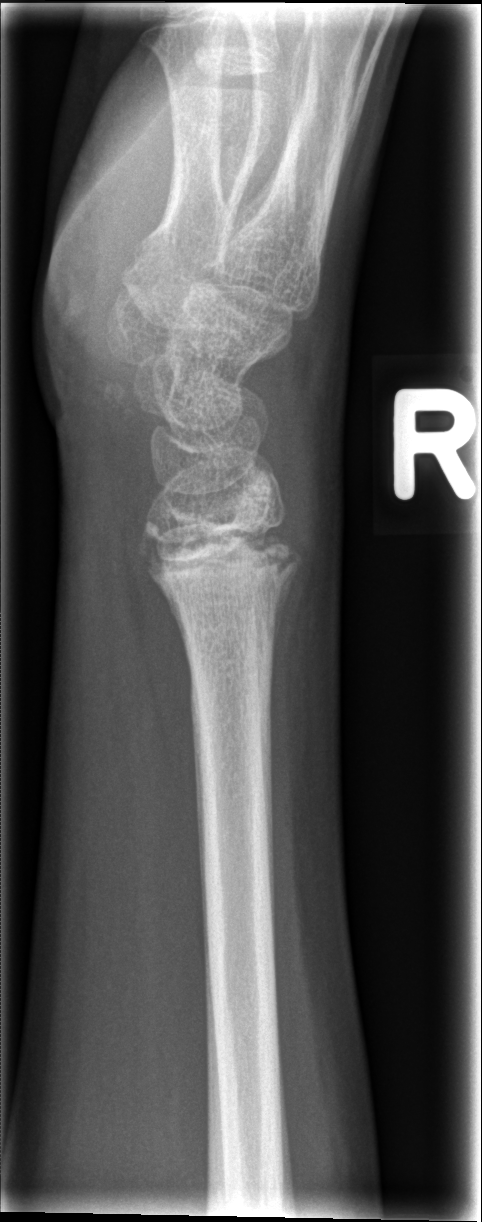 R wrist X-ray; lat; 482x1222 —
Q: What is the AO/OTA classification?
A: AO code 23r-E/2.1
Q: Fracture present?
A: Bone fracture identified at 134,509,309,610